PA/AP view; Rt wrist radiograph; in cast; acquired on Siemens; 791x870: 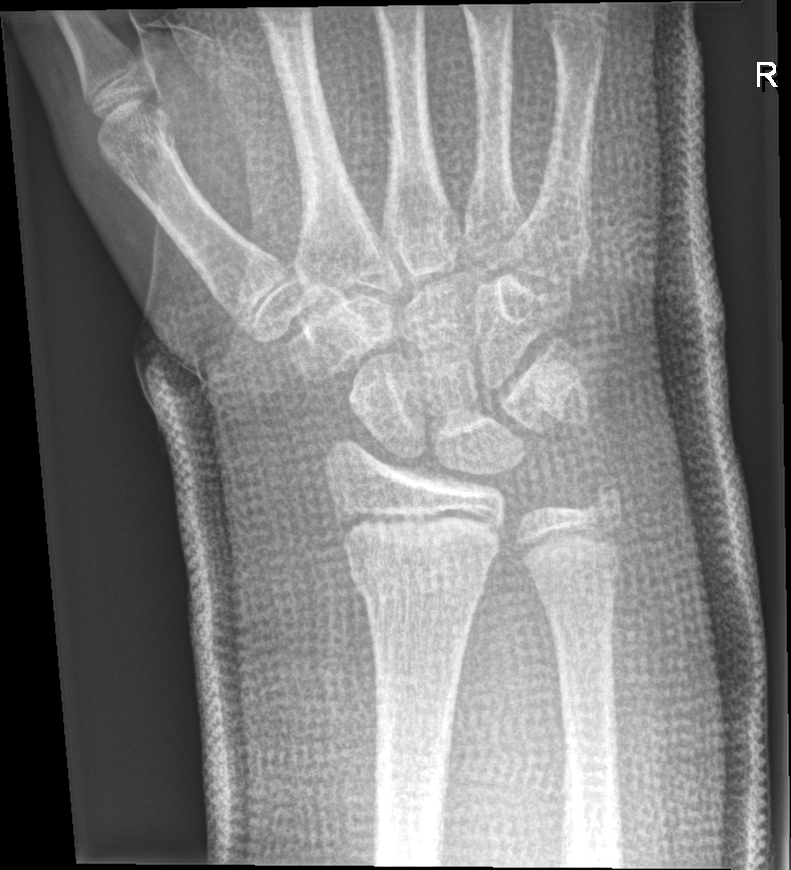 Fx = 345,543,497,614 | 572,470,627,525